Right wrist plain radiograph of the wrist, AP view, age 6.9 y, male, image 62.8 mm wide — 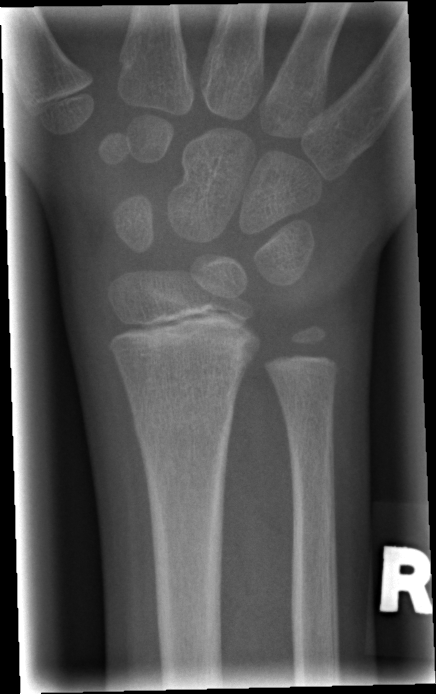 Findings: AO code 23r-M/2.1. Fracture: (129, 387, 239, 451).